L pediatric wrist radiograph; frontal view; presentation radiograph; Siemens:

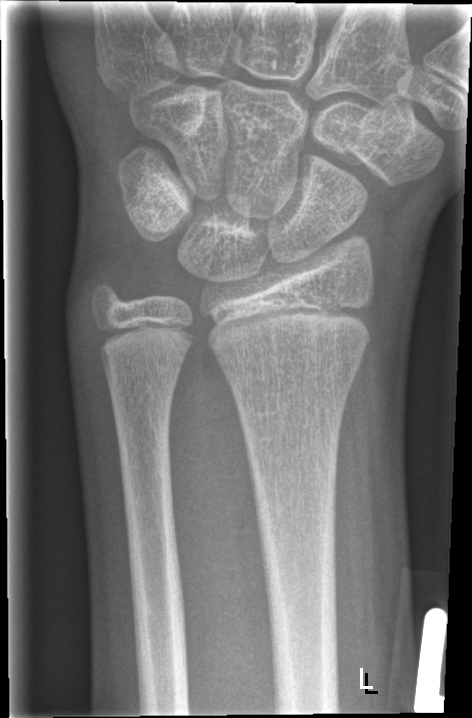
• Fx: none.